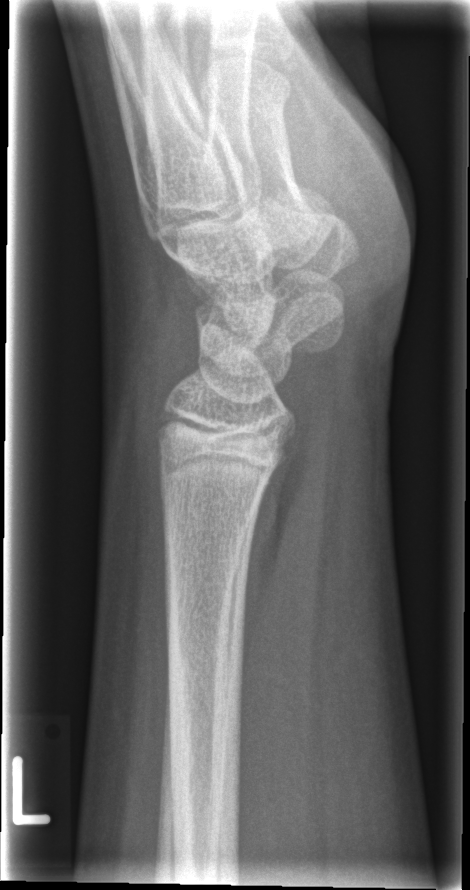 Left plain radiograph of the wrist, lat projection, image size 470x890 —
FINDINGS: No fracture annotation.